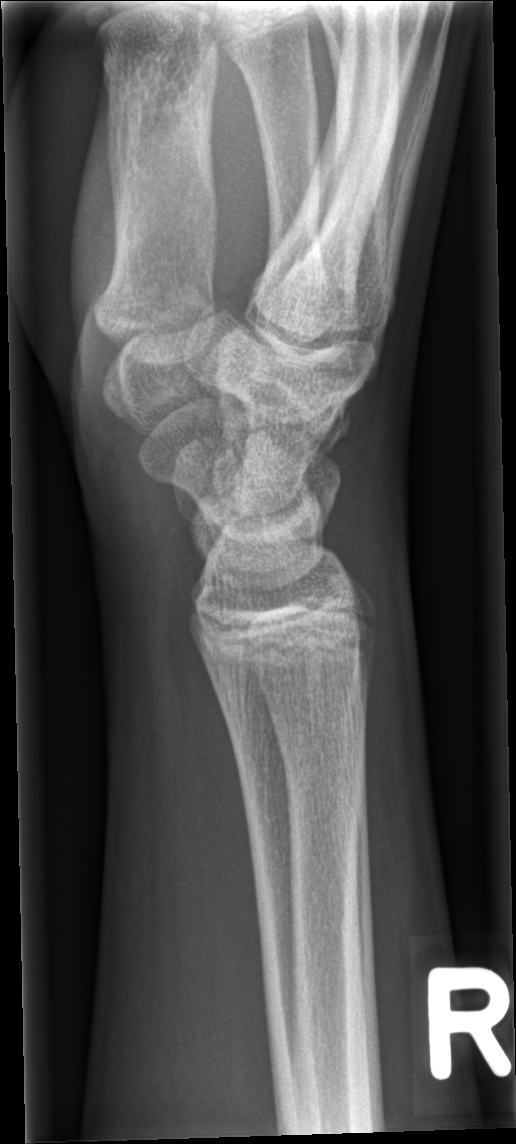
Right wrist radiograph · lateral · 15.1-year-old male —
{
  "fracture": "none labeled"
}